Right wrist XR; lateral projection; detector: Siemens; image 90.1 mm wide — 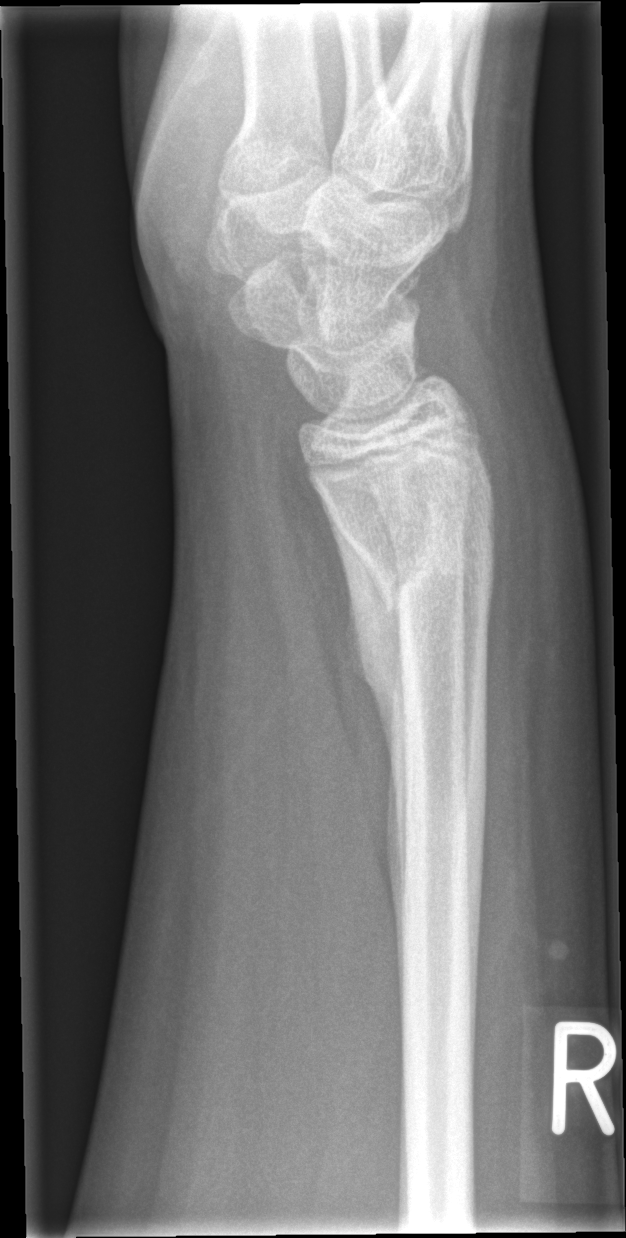 FINDINGS: Fracture classified AO/OTA 23r-M/3.1; 23u-E/7. Bone fracture identified at 332 505 503 622. One periosteal new bone at 317 489 409 870.